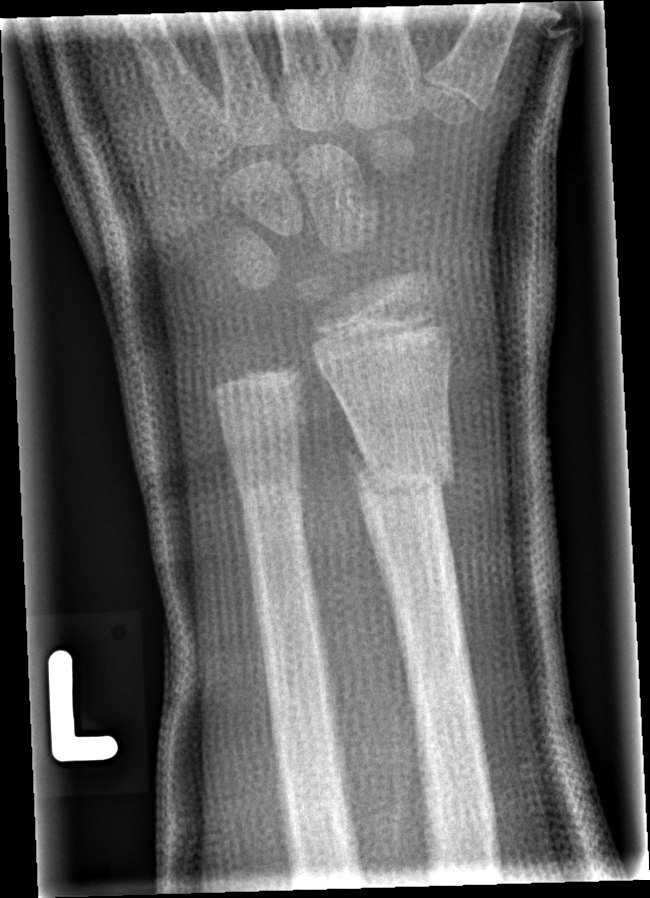 Left wrist pediatric wrist radiograph, PA/AP, pediatric patient (boy, age 7.6), follow-up.
(boxes as x1,y1,x2,y2 (top-left / bottom-right, pixel units))
Bone fracture: (343, 447, 458, 501); (231, 468, 308, 515)
AO code: 23-M/3.1